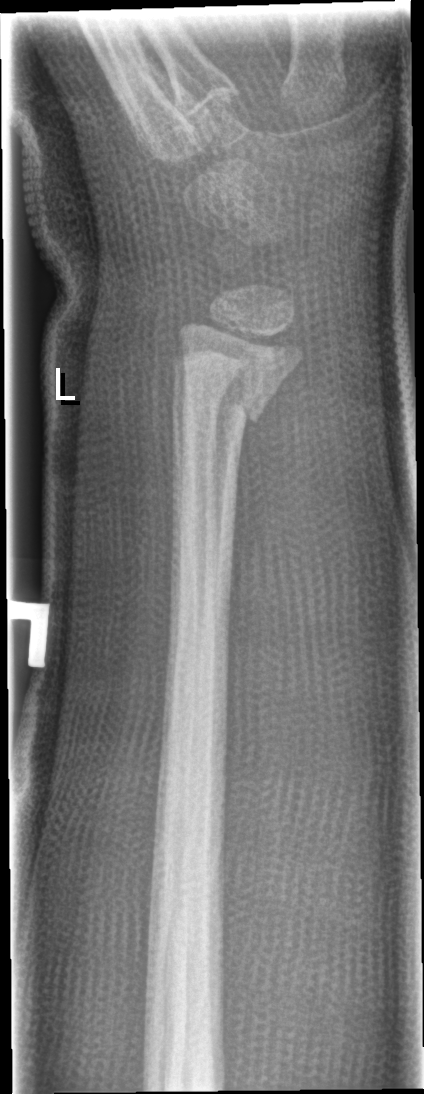
Left wrist radiograph, lateral projection, pediatric patient (boy, age 6.5), cast present, 61.1 mm image width.
FINDINGS: Fracture classified AO/OTA 23r-M/3.1. Fracture — (left=179, top=376, right=279, bottom=446).